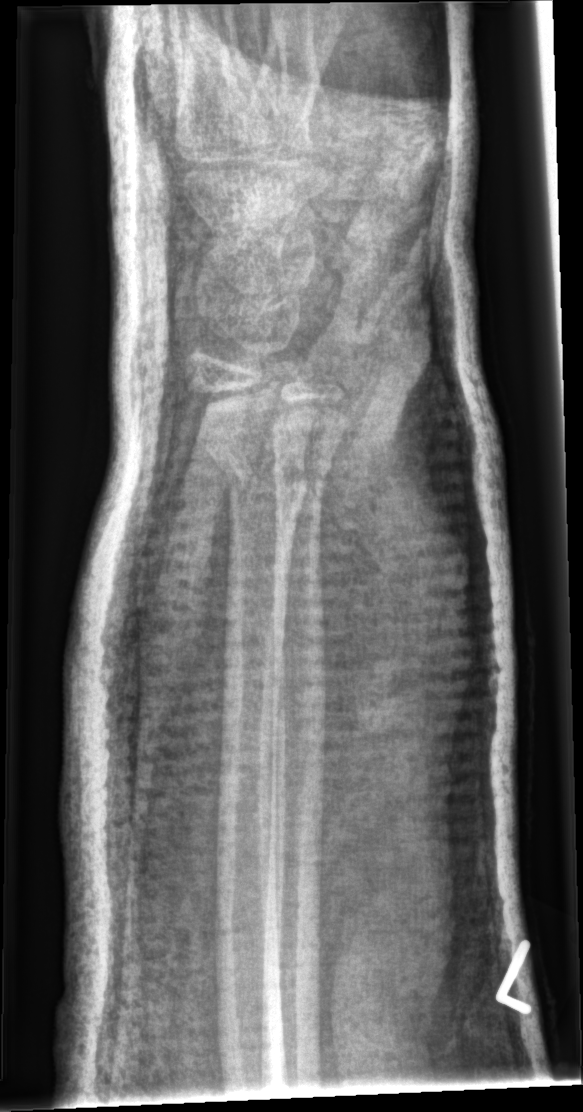

Lat view | left pediatric wrist radiograph | 8.8y F | image size 583x1112 —
Fracture identified at <206,434>-<319,517>. AO code 23r-M/3.1; 23u-E/7.